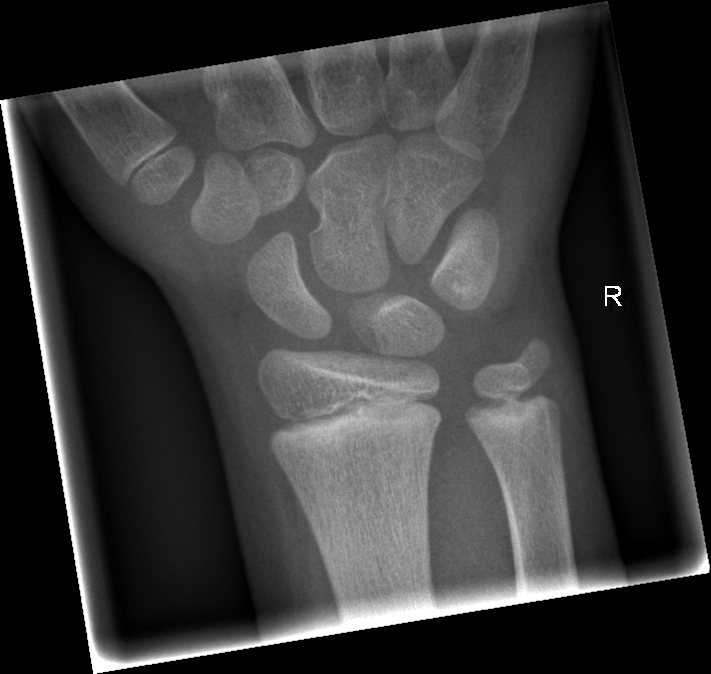

Rt wrist plain film | posteroanterior view | age 8.5 y, male —
Findings: No fracture bounding box.